L wrist XR | lateral projection | boy, 11.6 yo | image 56.9 mm wide —

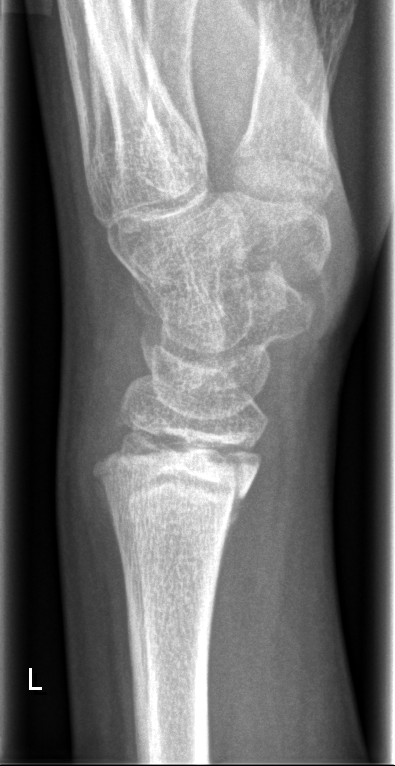
(bounding boxes in image-pixel xyxy)
Q: Is there a fracture?
A: One bone fracture at 91 416 267 525